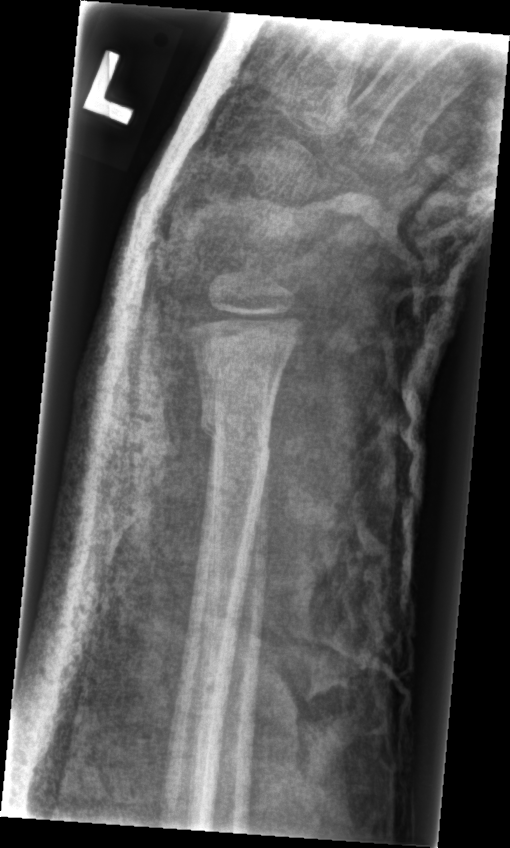
Lateral view · Lt plain radiograph of the wrist · pediatric patient (girl, age 6.6) · subsequent exam · in cast · acquired on Siemens · 510x848:
- Fracture: (left=197, top=409, right=273, bottom=461).
- AO/OTA classification: 23r-M/3.1; 23u-M/2.1.